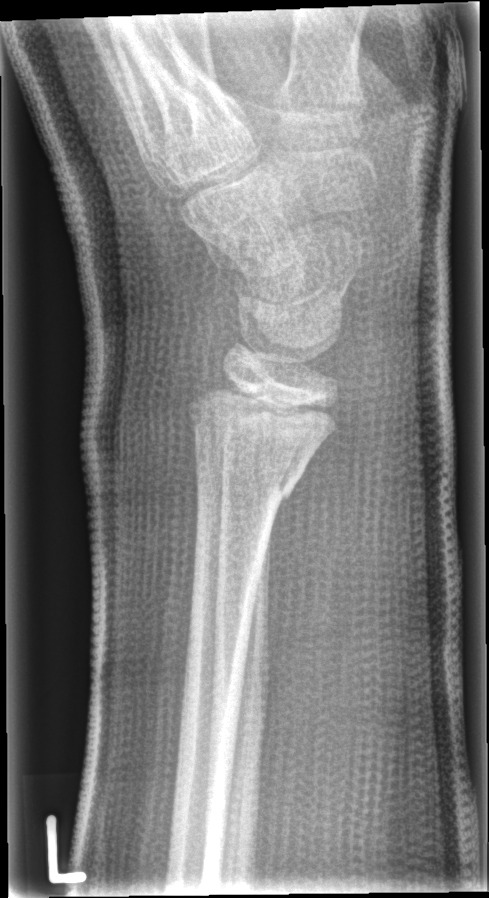

Lateral · Lt wrist X-ray · age 9.3 y, male · subsequent exam · imaged through cast
FINDINGS: (boxes as x1,y1,x2,y2 (top-left / bottom-right, pixel units)) One Fx at 185,372,345,508.